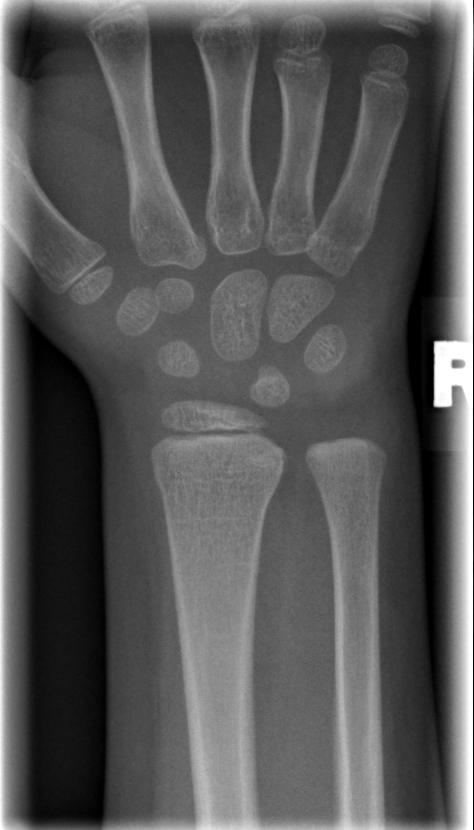

Posteroanterior view; right wrist radiograph; index exam —
Findings: Fracture classified AO/OTA 23r-M/2.1. Fracture — (left=151, top=458, right=285, bottom=511).